L wrist plain film · lat view 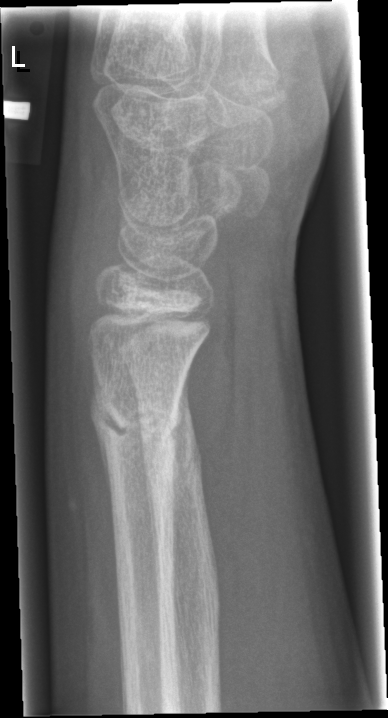

(boxes as x1,y1,x2,y2 (top-left / bottom-right, pixel units))
AO classification: 23r-M/3.1; 23u-M/2.1
Fx: 1 @ 86 385 182 458
osteopenia: present